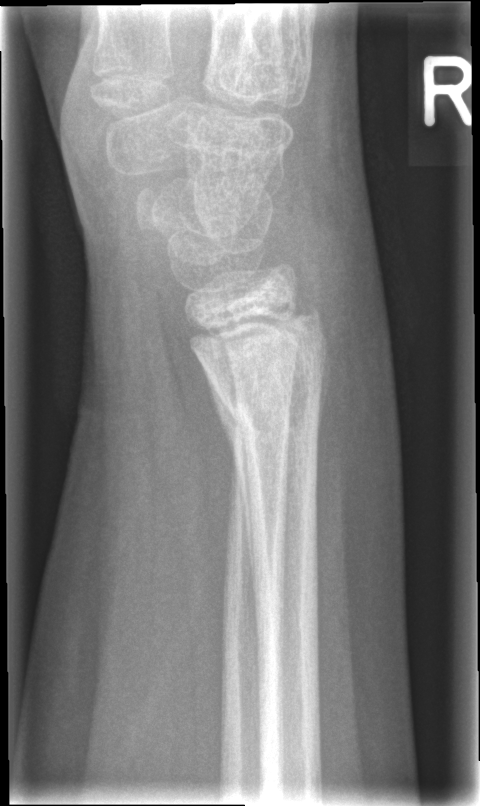
Right wrist XR, lateral, 480 x 806 px:
Bone fracture — (left=210, top=387, right=324, bottom=460). Fracture classified AO/OTA 23r-E/2.1. Osteopenia.